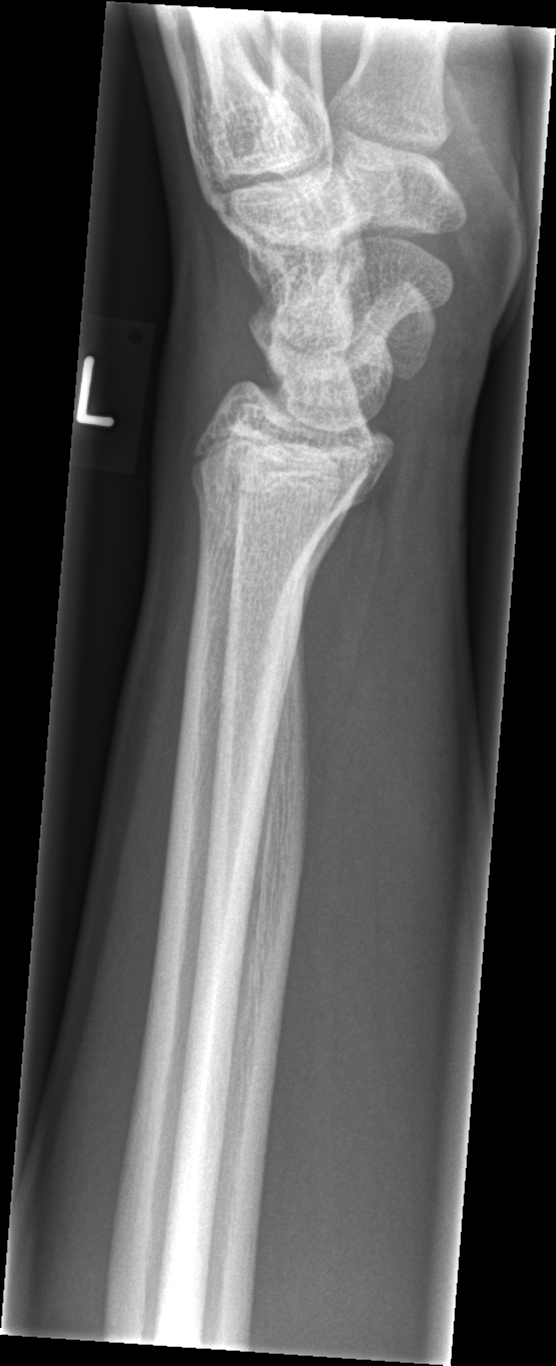
Lat · Lt wrist radiograph · pediatric patient (boy, age 16.1) · presentation radiograph —
Q: Is there a fracture?
A: Bone fracture — (left=189, top=460, right=336, bottom=542)
Q: AO code?
A: Fracture classified AO/OTA 23r-M/2.1